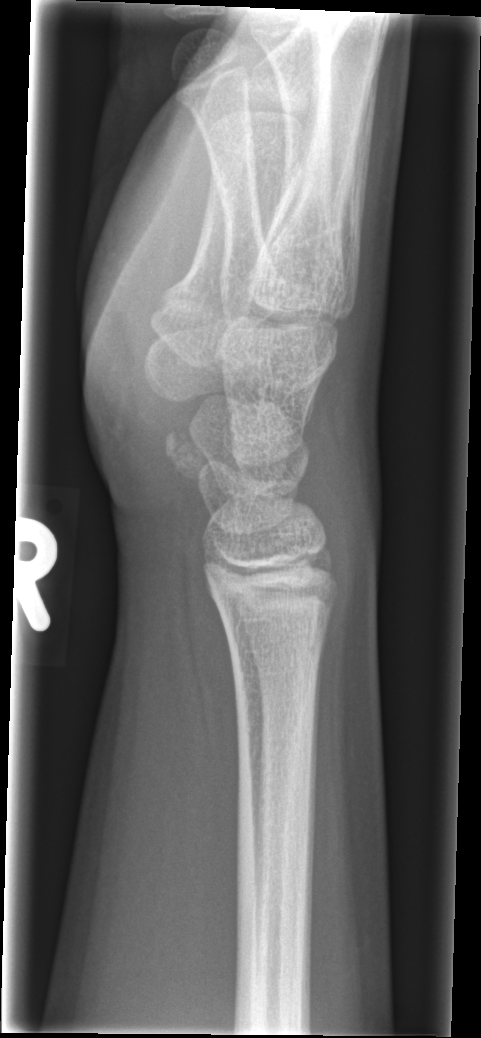 Right wrist plain film | lateral | age 10.9 y, boy —
* Fracture: none labeled.